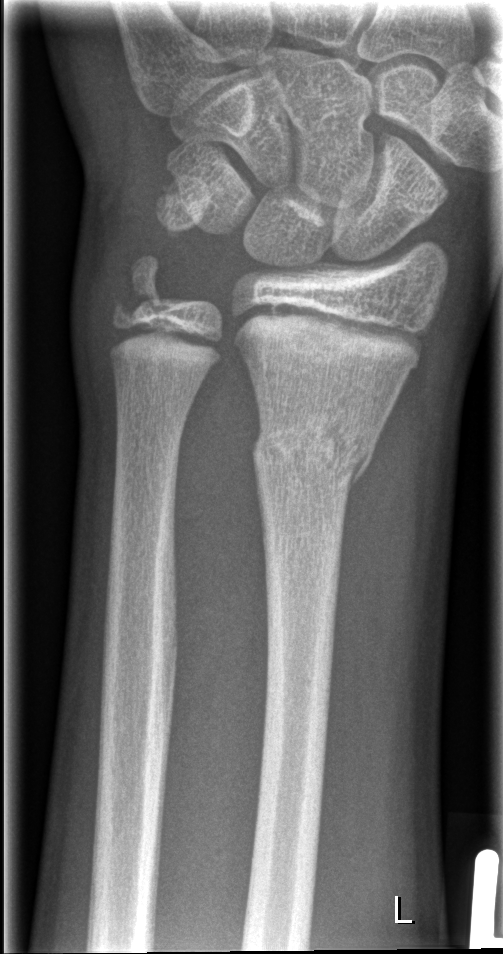 Lt wrist plain film; frontal projection; 12.5-year-old male
Findings: (boxes as x1,y1,x2,y2 (top-left / bottom-right, pixel units)) Bone fracture identified at (249, 409, 381, 503), (111, 254, 179, 327).